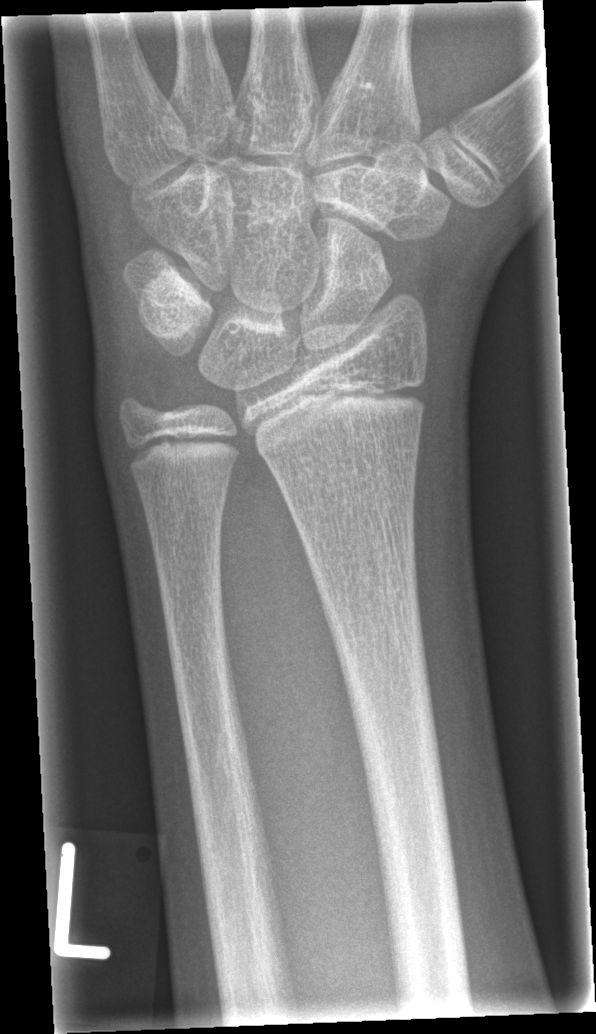
Left wrist XR · posteroanterior · age 11.3 y, girl · 596 x 1034 px —
bone fracture = none labeled